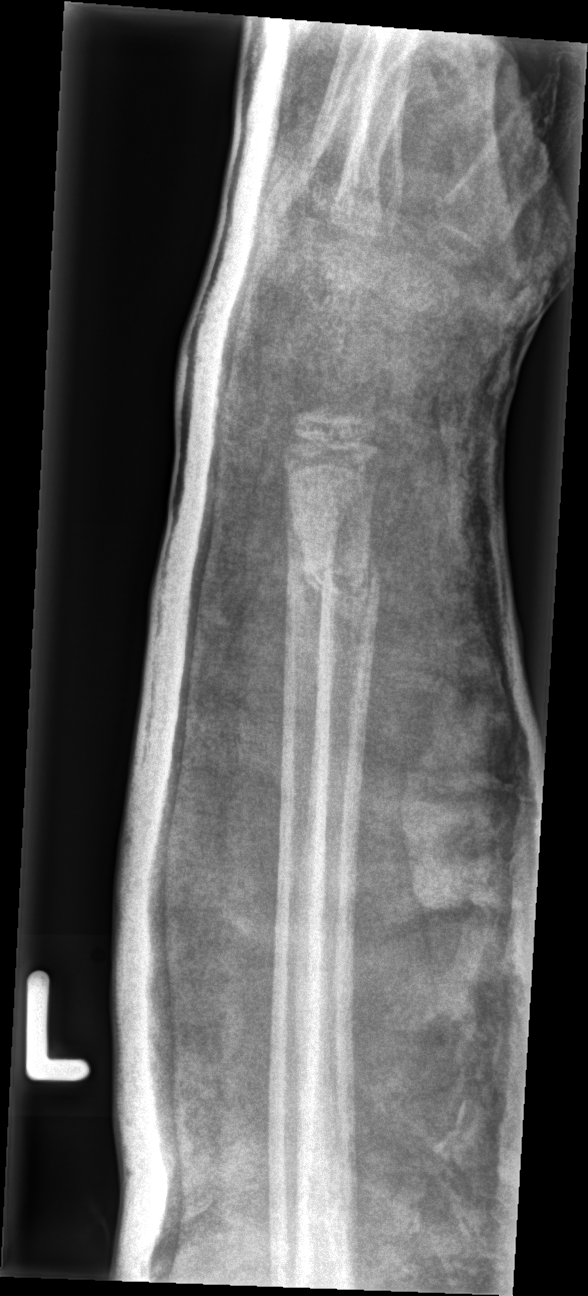 Lat projection · left wrist plain film · pediatric patient (girl, age 6.7) · imaged through cast.
FINDINGS — (boxes as x1,y1,x2,y2 (top-left / bottom-right, pixel units)) Bone fracture — (297, 543, 384, 617).